PA/AP projection; right wrist X-ray; in cast. 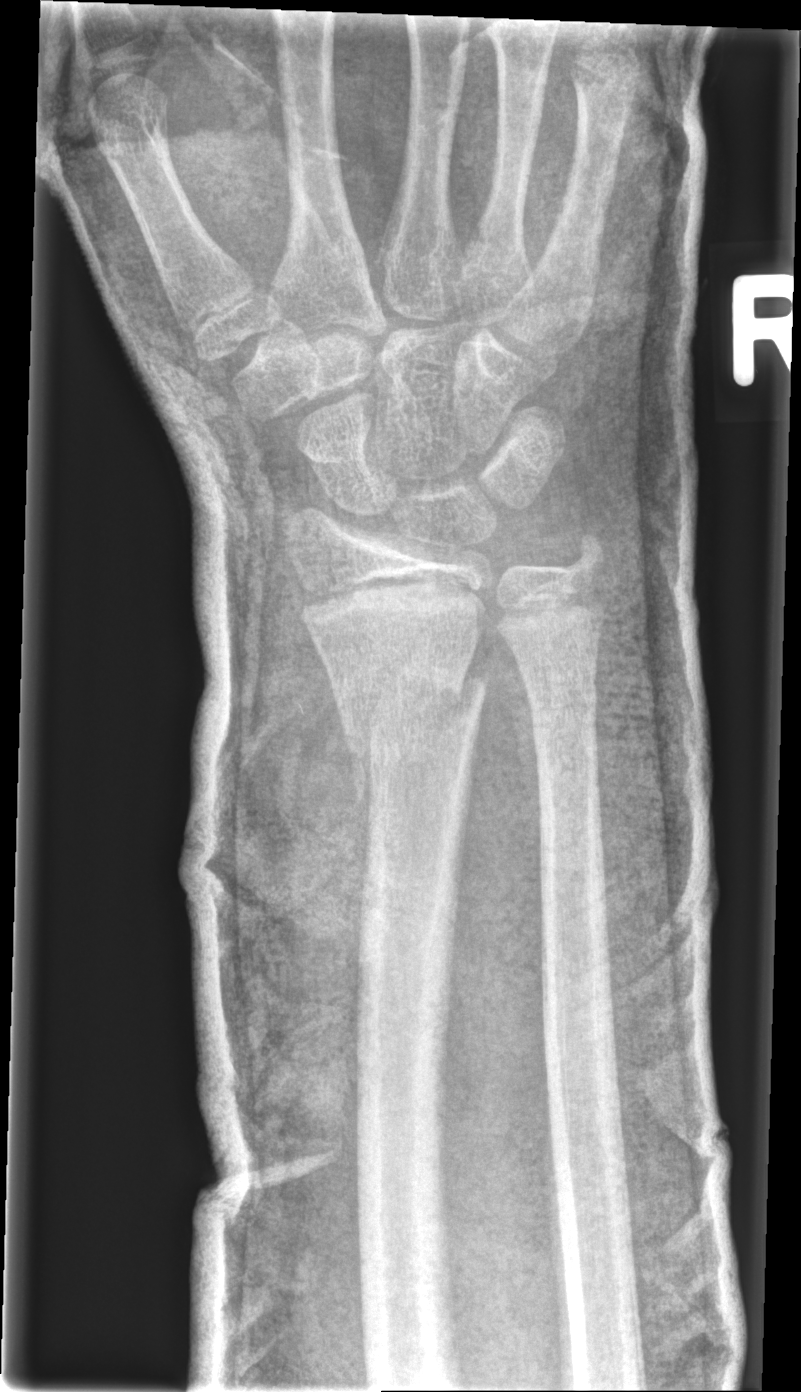 Q: What is the AO/OTA classification?
A: AO code 23r-M/3.1; 23u-M/2.1; 23u-E/7
Q: Fracture present?
A: Fracture identified at 340 660 488 796; 525 675 604 755